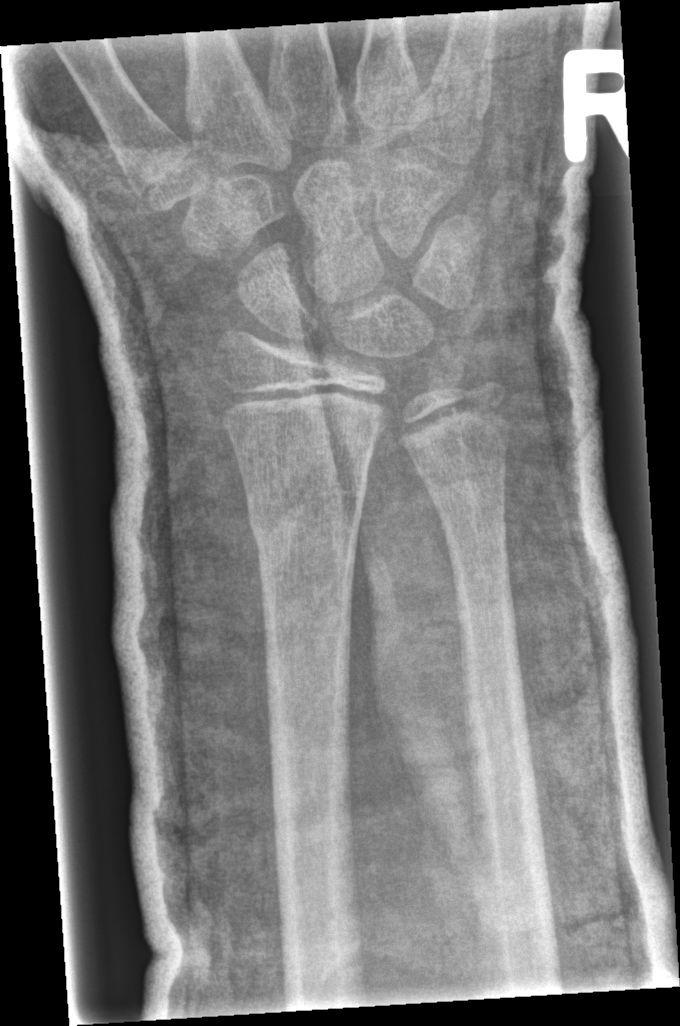 PA view · R wrist plain film · 11.3y M · follow-up study · 680x1026:
FINDINGS — AO/OTA classification: 23r-M/3.1. One bone fracture at [x1=242, y1=479, x2=369, y2=548].